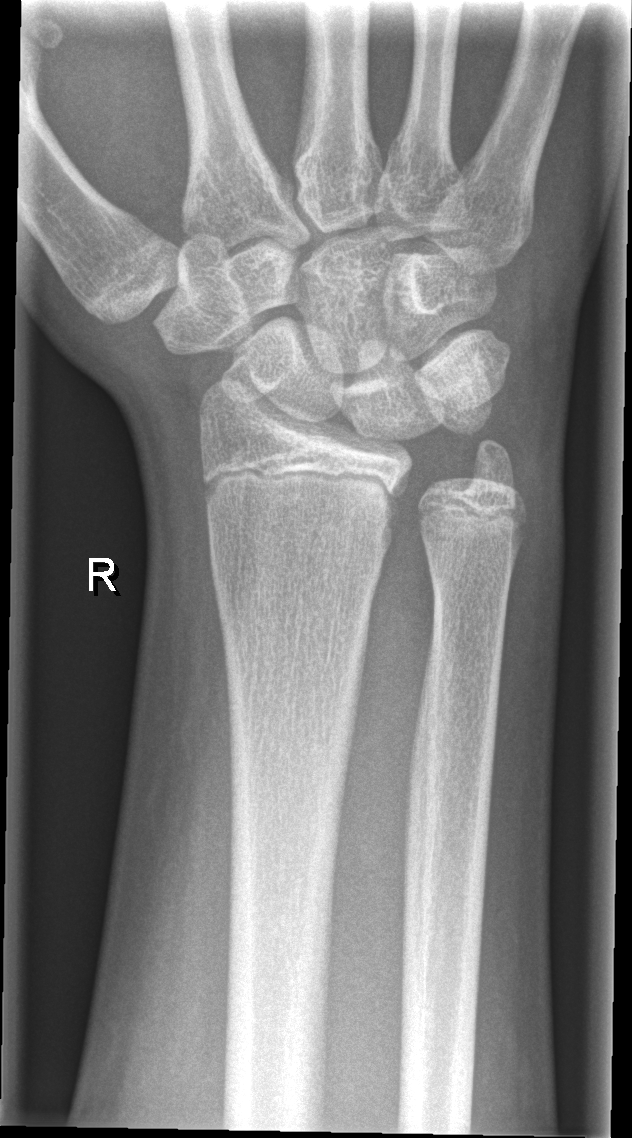

Frontal projection · right pediatric wrist radiograph · presentation radiograph · image 91.0 mm wide.
Fx = none labeled